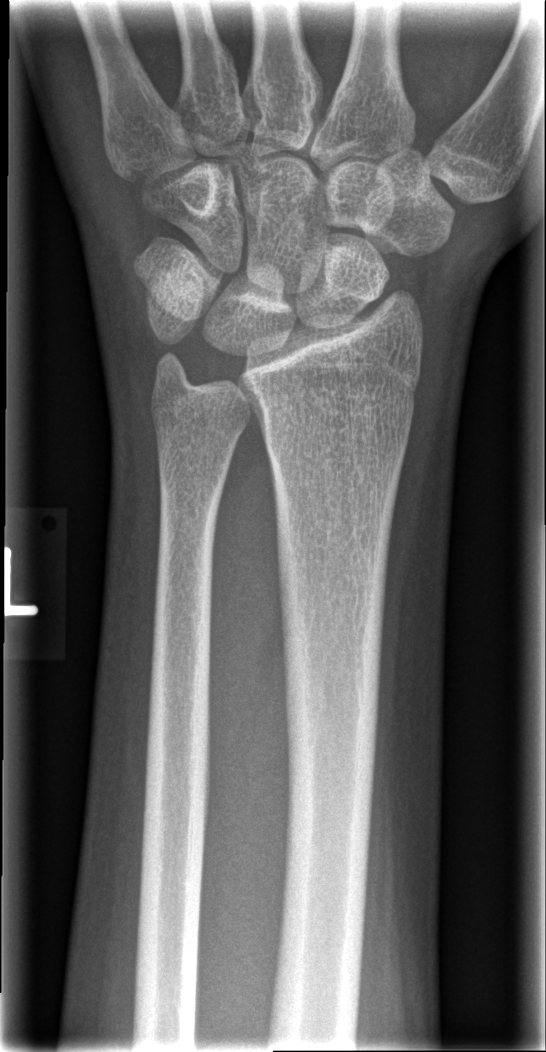
AP projection, left wrist plain film, 17.6y F, image size 546x1052
{"fracture": "none labeled"}